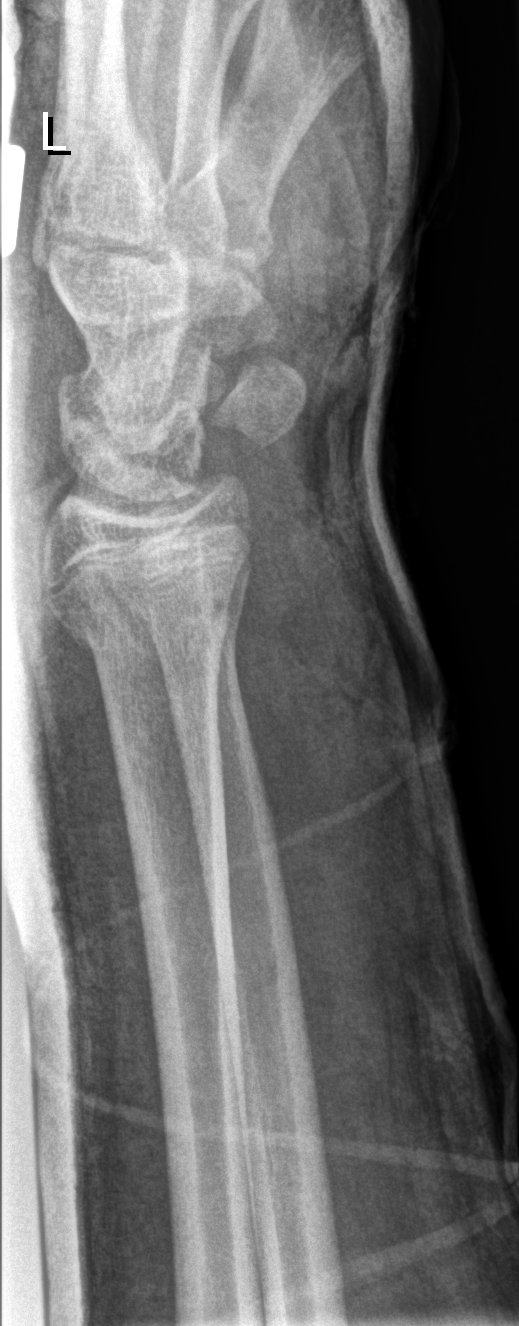

Left wrist plain film; lateral view; pediatric patient (male, age 17.3):
Fracture classified AO/OTA 23r-M/3.1. Bone fracture identified at 57,567,253,666.